Lat view, Rt pediatric wrist radiograph, male, 14.9 yo, subsequent exam, in cast. 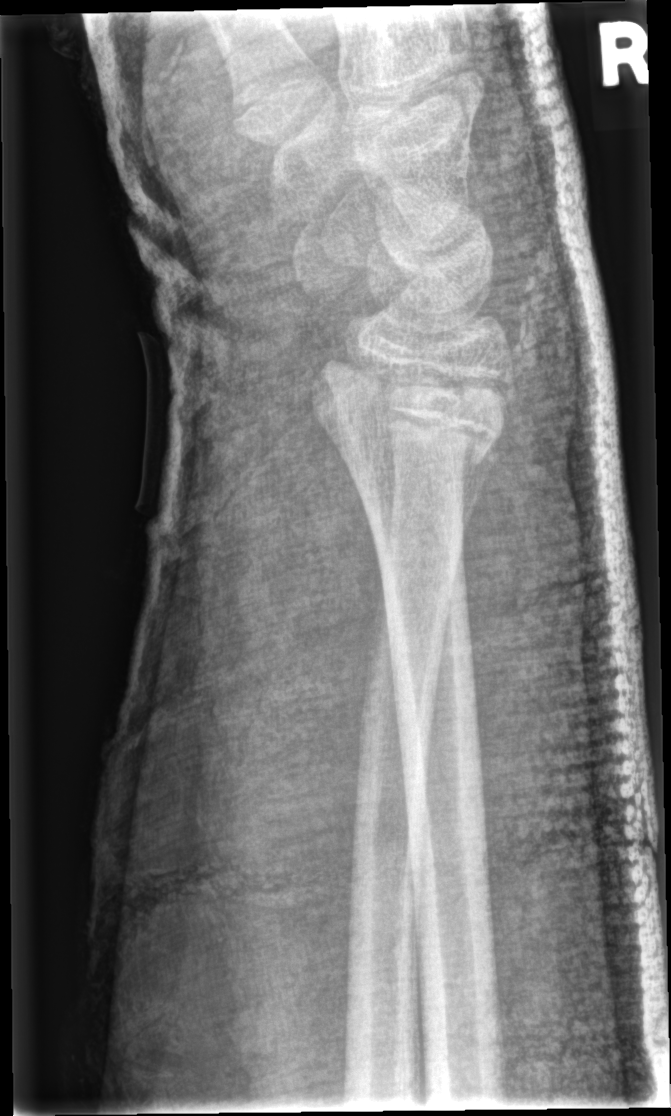
(boxes as x1,y1,x2,y2 (top-left / bottom-right, pixel units))
AO code: 23r-E/2.1; 23u-E/7
Fx: 1 @ [x1=302, y1=357, x2=521, y2=474]